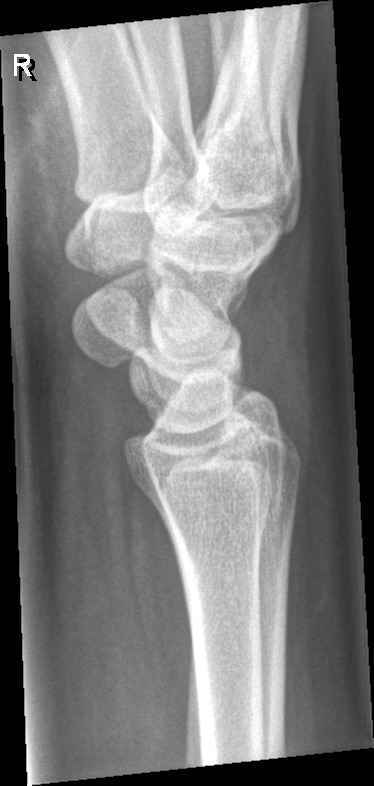
Rt plain radiograph of the wrist; lateral view; pediatric patient (girl, age 18.3); initial study; image width 53.9 mm —
* No Fx annotated.